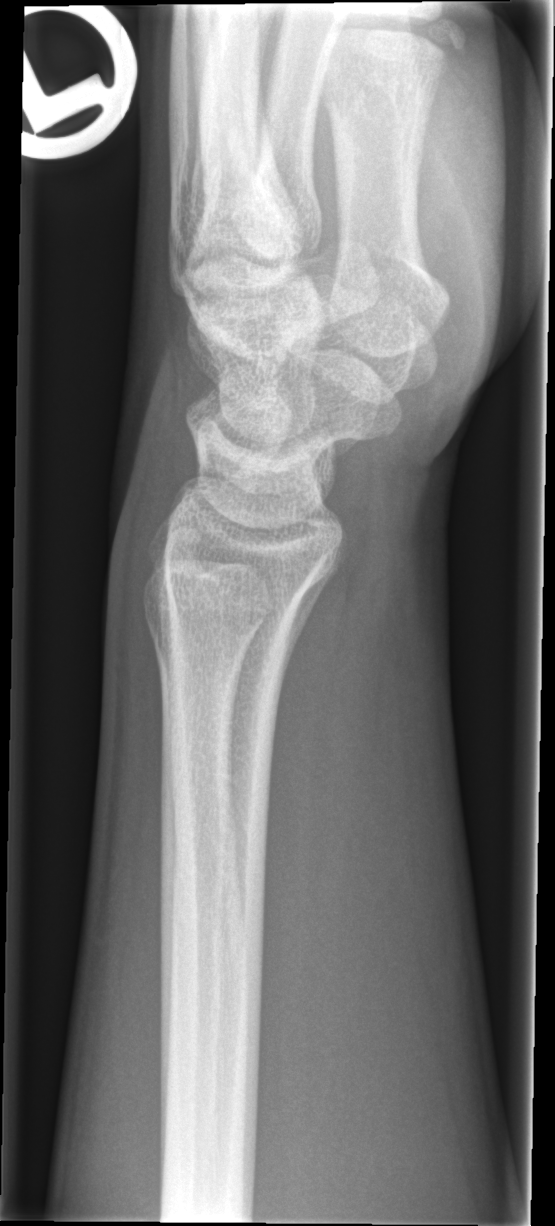
Left wrist XR | lat projection | pediatric patient (boy, age 15.8).
No fracture annotation.